Lateral projection, left wrist plain radiograph of the wrist, presentation radiograph, detector: Siemens, image 56.2 mm wide — 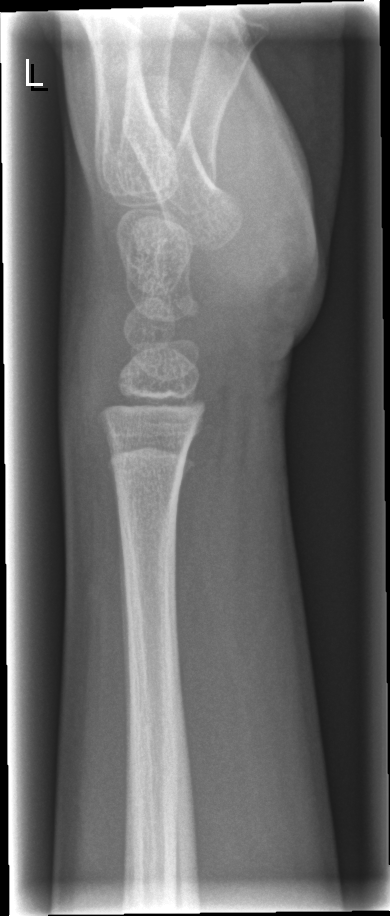 Fracture: none labeled.